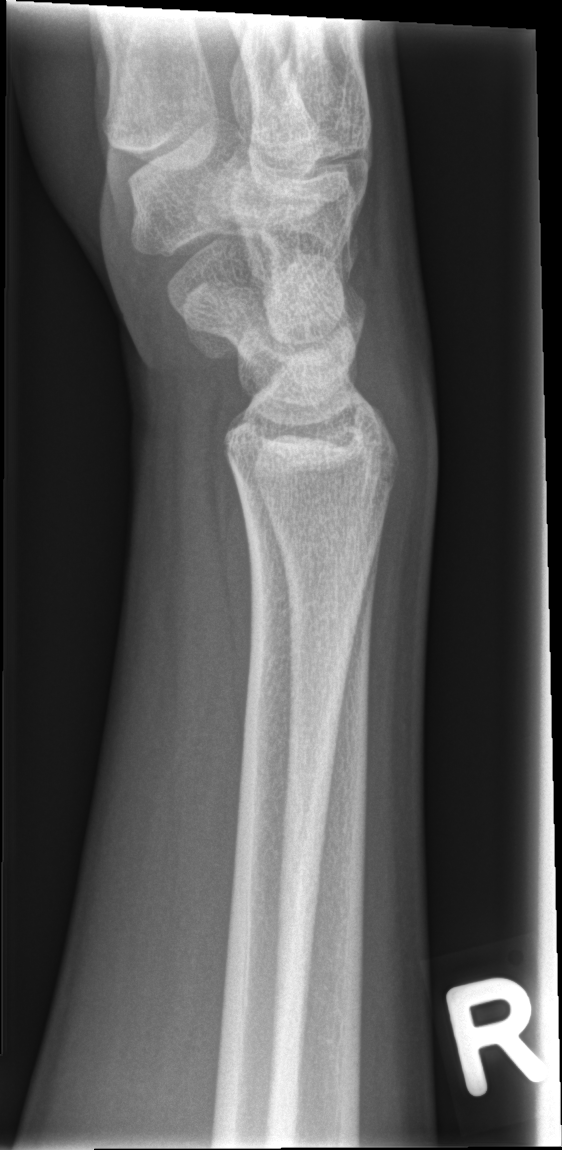

Lateral view, right wrist XR, index exam
FINDINGS: Fracture: none labeled.